Lt wrist radiograph; lateral projection; 9.9y M — 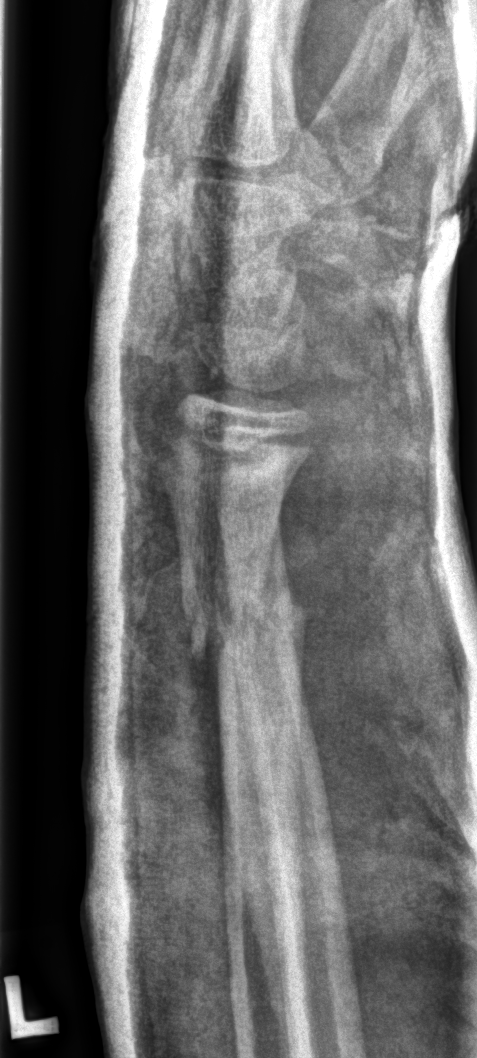
Bounding boxes in image-pixel xyxy. AO/OTA classification: 23-M/3.1; 23u-E/7. Bone fracture identified at bbox(180, 578, 311, 667).